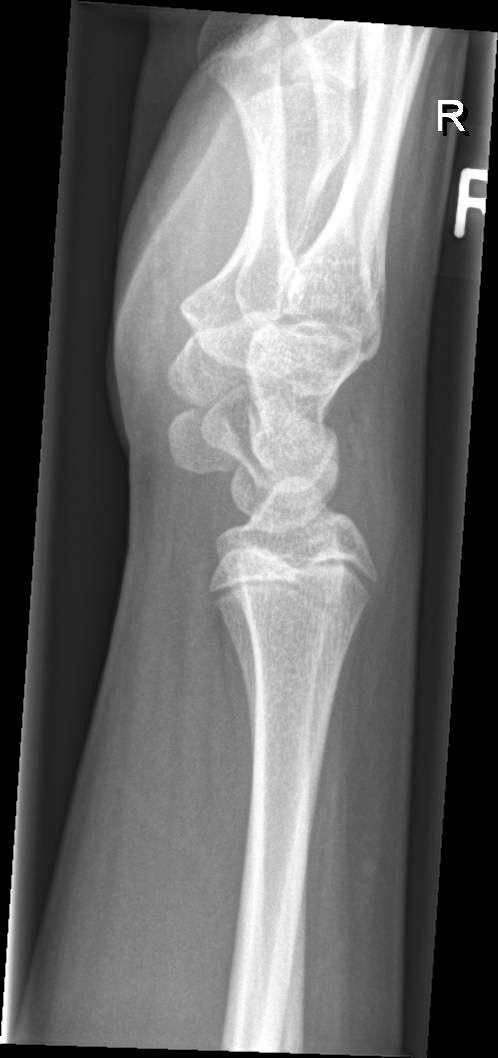 Rt wrist X-ray, lat view, presentation radiograph, Siemens —
Fracture: none labeled.